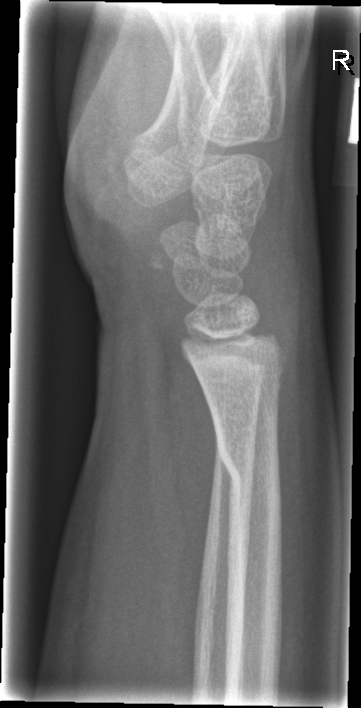

Lateral view; R wrist XR; age 7.4 y, girl; presentation radiograph:
(coordinates are [x1, y1, x2, y2] in image pixels)
Q: Locate any fractures.
A: Fx: <213,426>-<285,494>